R wrist plain film · PA view · 12.2y F · initial study · 82.9 mm image width

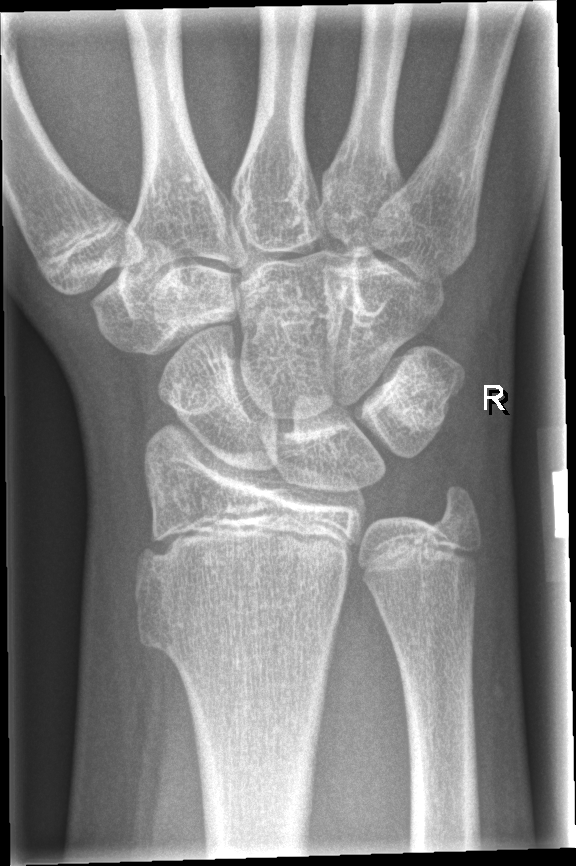 Boxes as x1,y1,x2,y2 (top-left / bottom-right, pixel units).
Fracture: none labeled.
Osseous lesion identified at <130,542>-<195,688>.